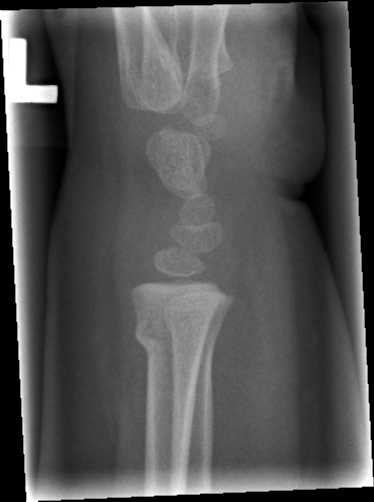
Lat; left wrist plain film; detector: Siemens; 53.9 mm image width:
(boxes as x1,y1,x2,y2 (top-left / bottom-right, pixel units))
Q: What is the AO/OTA classification?
A: Fracture classified AO/OTA 23-M/2.1
Q: Any fracture seen?
A: Fx identified at [x1=130, y1=309, x2=209, y2=366]